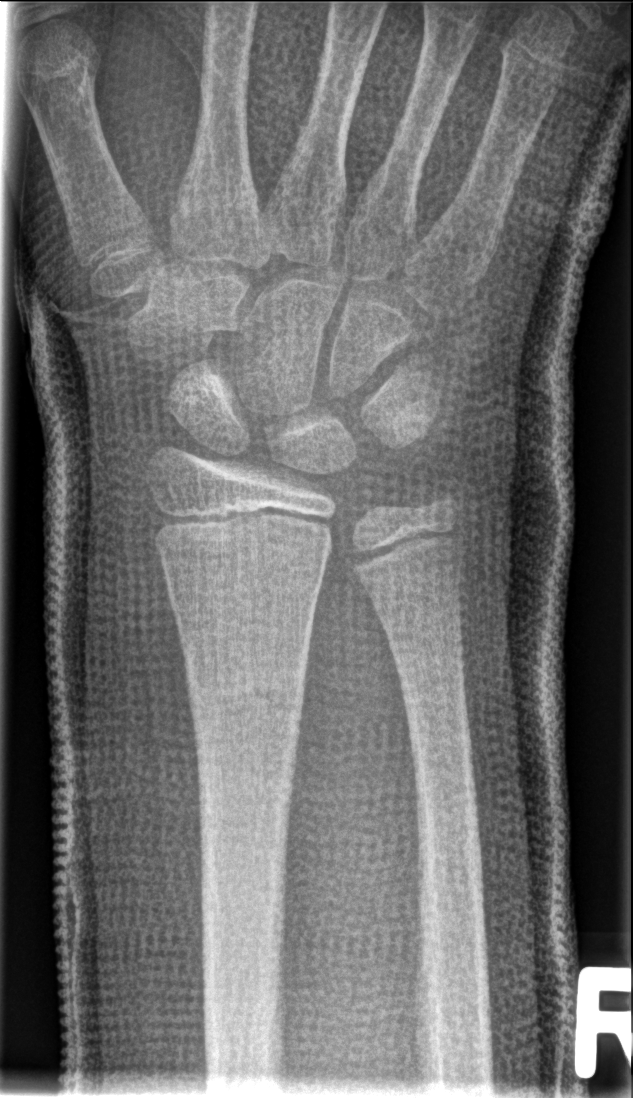

Right wrist XR, AP projection, subsequent exam, imaged through cast
FINDINGS — One Fx at (left=184, top=664, right=308, bottom=726).